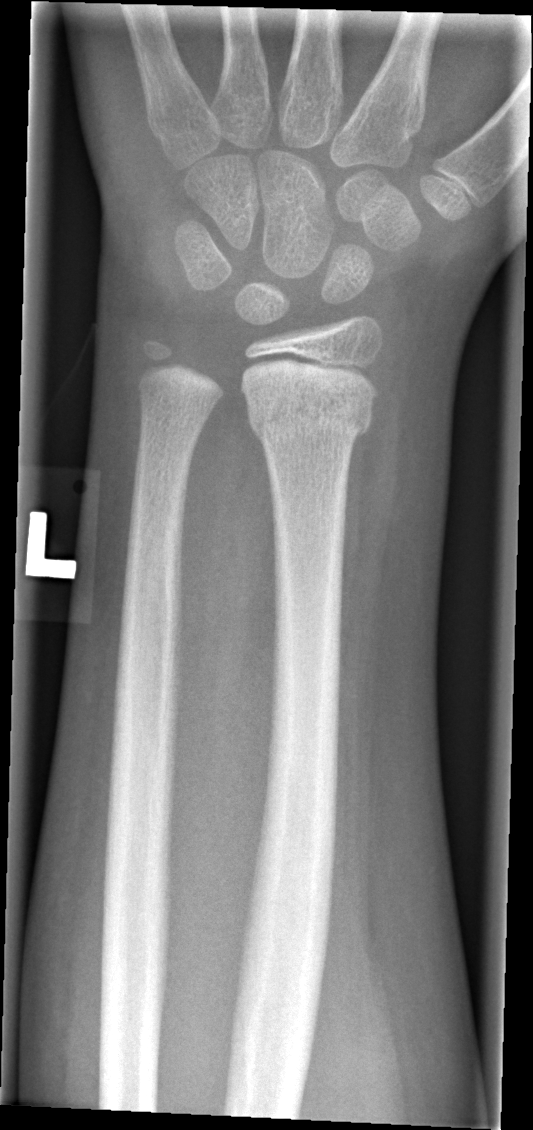
Left wrist XR | PA projection | 8.3y F
AO classification = 23r-E/2.1
bone fracture = [x1=244, y1=381, x2=375, y2=452]